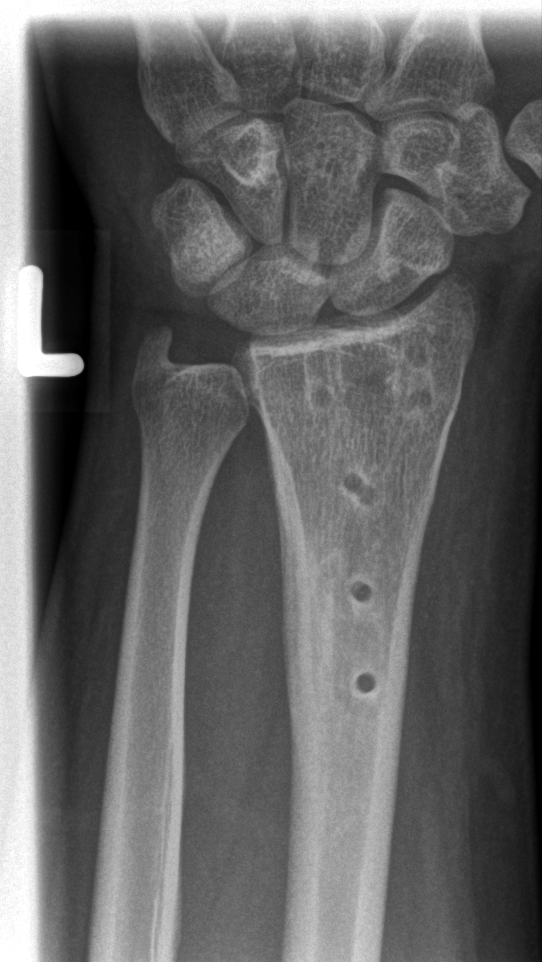
PA; left wrist radiograph; age 17.9 y, male —
Findings: (bounding boxes in image-pixel xyxy) Bone variant identified at <296,322>-<441,433> <340,457>-<385,706>. No fracture labeled.